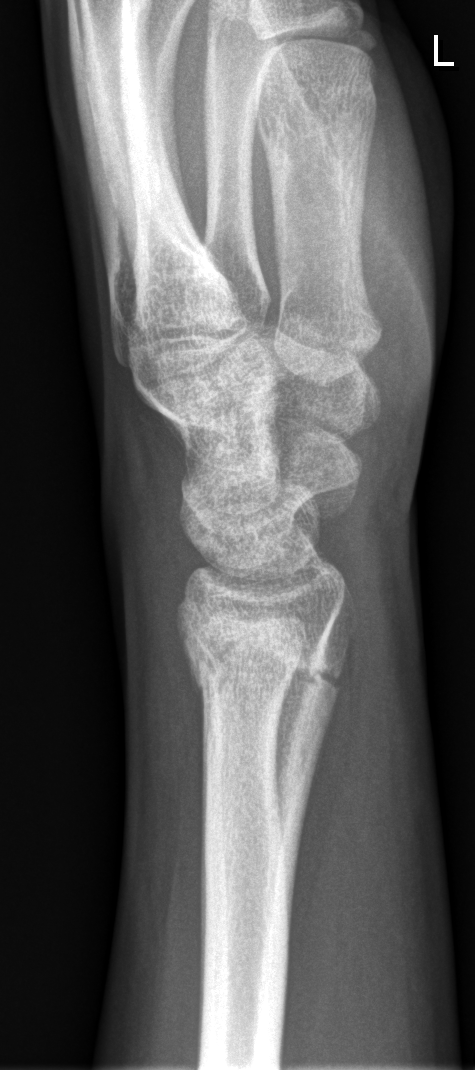
Lt wrist plain film | lat | 475x1070.
• One bone fracture at (176, 598, 348, 706).
• AO/OTA classification: 23r-M/3.1; 23u-E/7.